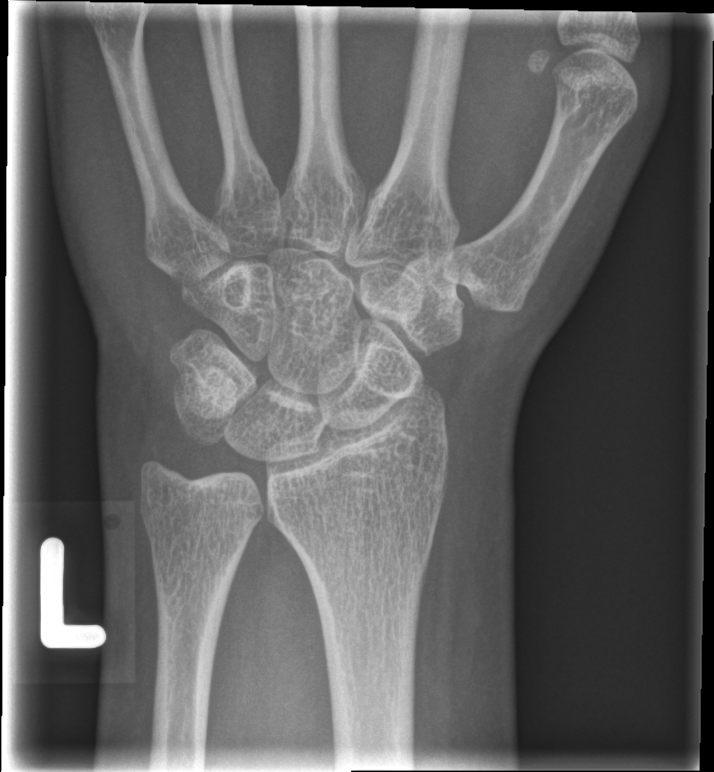
PA/AP view; L pediatric wrist radiograph; presentation radiograph; image size 714x772
FINDINGS — No fracture annotation.